Lat view; L wrist XR; acquired on Siemens —
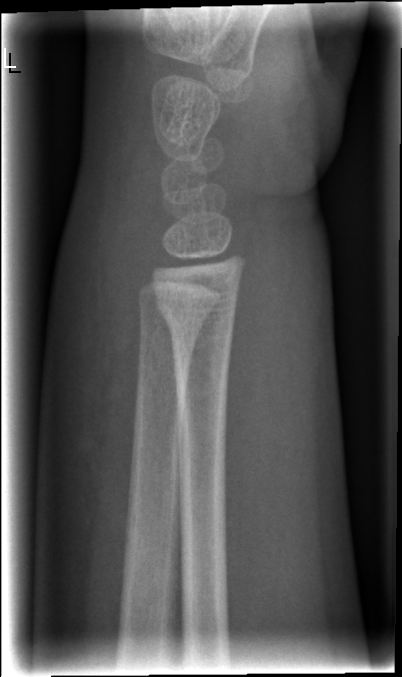
Fracture: bbox(153, 288, 240, 340). AO/OTA classification: 23r-M/2.1.